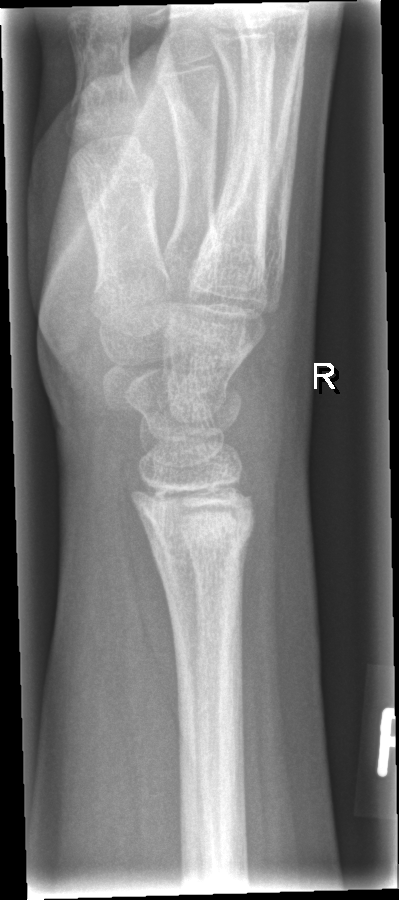
Right wrist plain radiograph of the wrist | lateral | acquired on Siemens | image 57.5 mm wide | 399 x 900 px —
(bounding boxes in image-pixel xyxy)
Fx: 1 @ 144,508,260,580
AO/OTA: 23r-M/2.1